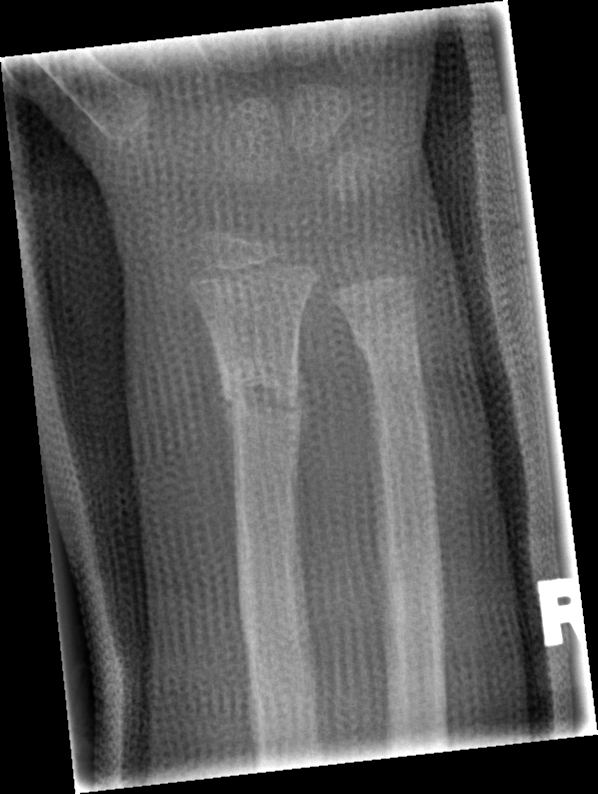 Frontal, Rt pediatric wrist radiograph, follow-up study, cast in situ, image 86.1 mm wide, 598x794.
AO/OTA: 23r-M/3.1; 23u-M/2.1
bone fracture: 213,355,304,428; 345,302,426,360